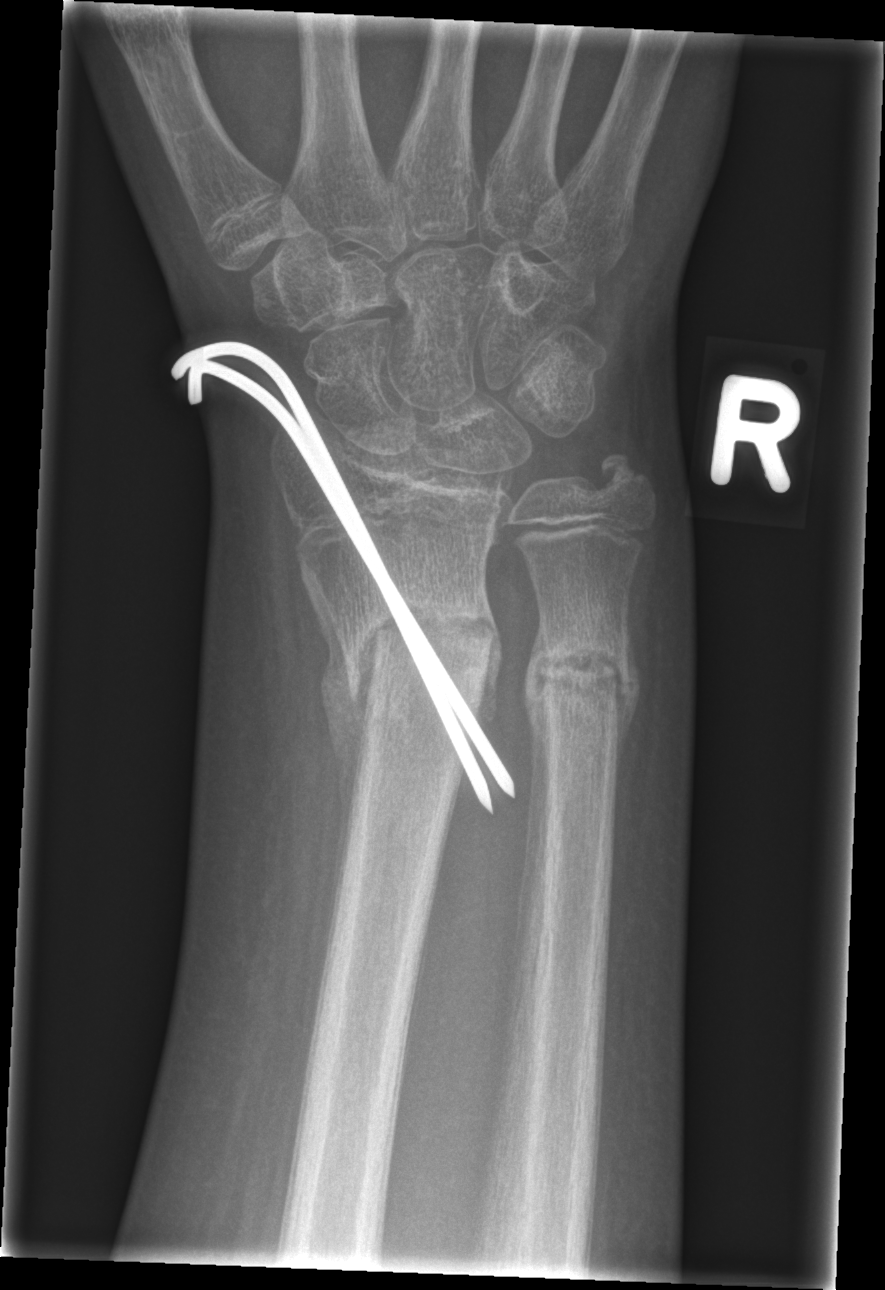
R wrist XR, PA view
ao: 23-M/3.1; 23u-E/7
periostealreaction: 4 @ <305,566>-<368,931> <516,613>-<551,1002> <615,629>-<643,778> <476,610>-<503,726>
fracture: <317,586>-<507,732>, <520,632>-<638,730>, <584,439>-<662,508>
metal: 1 @ <166,336>-<518,822>
osteopenia: present